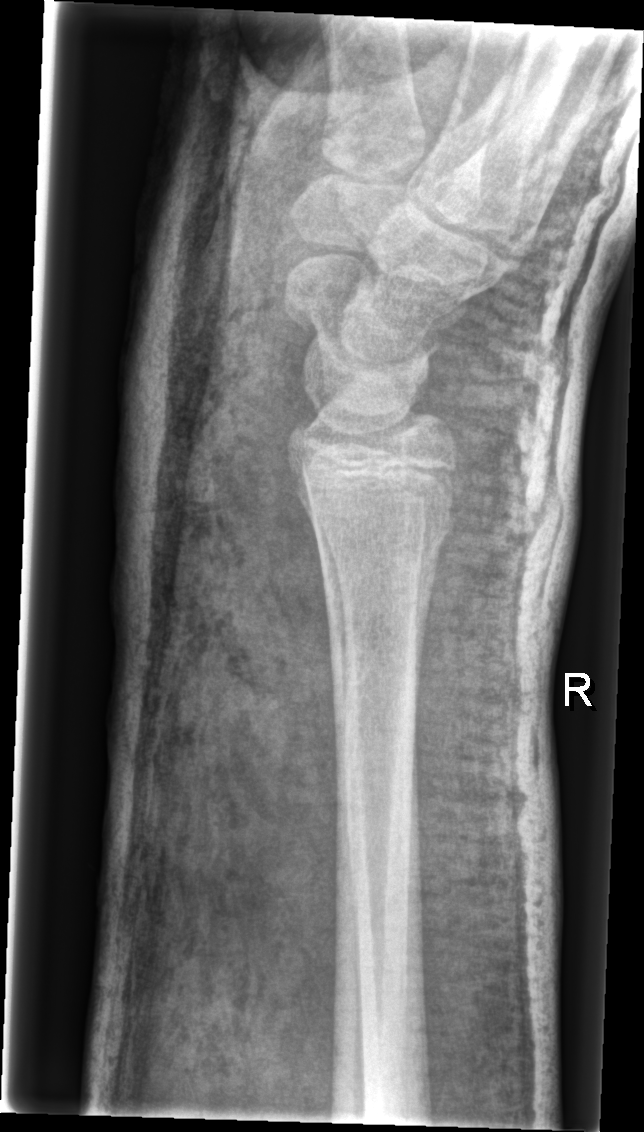 R wrist X-ray · lateral · 14.5y F · imaged through cast
fracture: bbox(308, 491, 461, 579)
AO/OTA: 23r-M/2.1